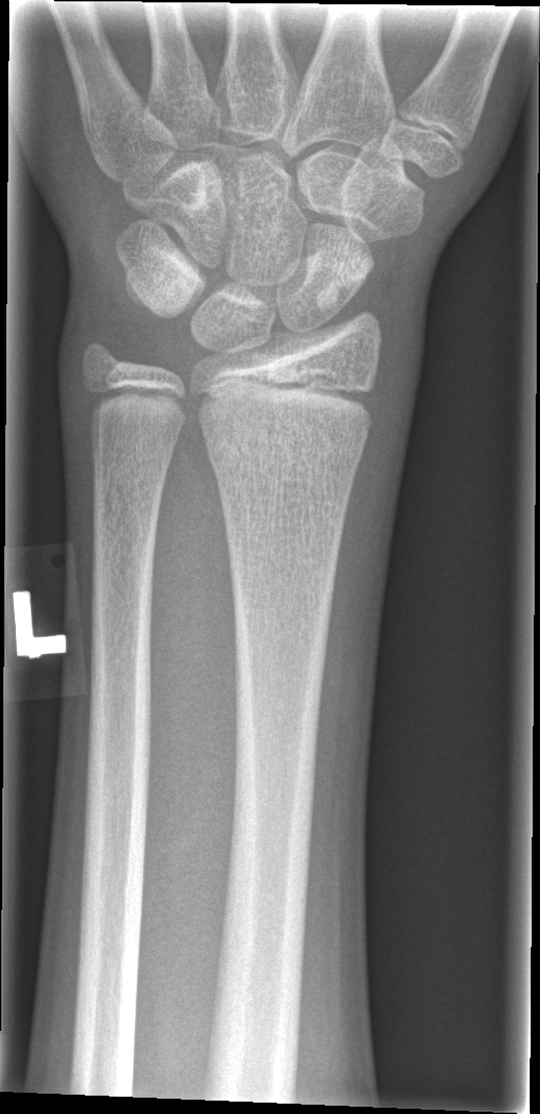
Frontal · left wrist XR · pediatric patient (female, age 11.8) · Siemens · 540 by 1114 pixels.
* AO/OTA classification: 23r-M/2.1.
* One bone fracture at (205, 418, 369, 479).